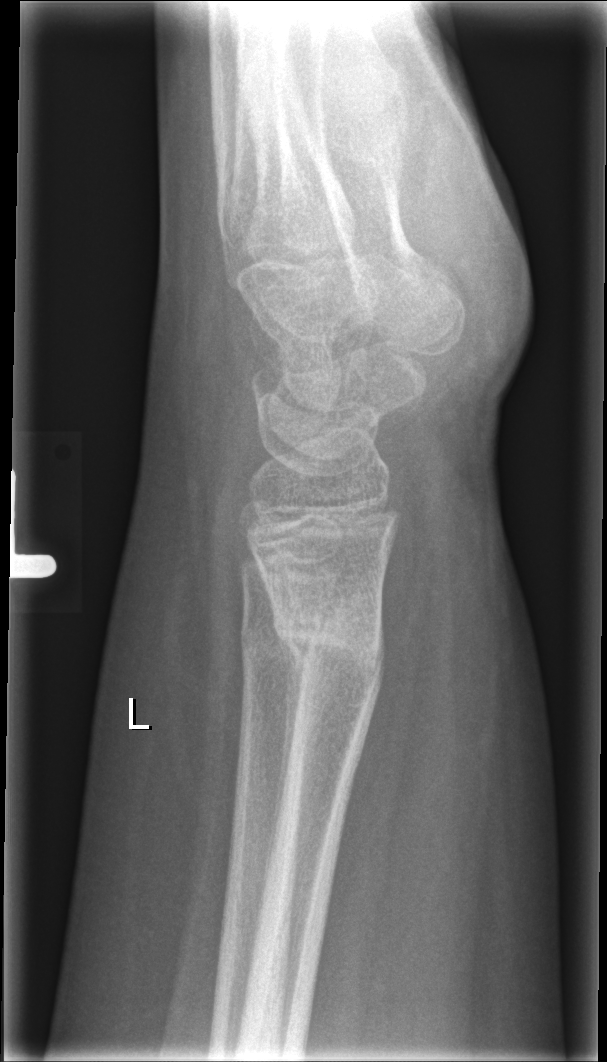

Lat projection; left wrist plain film; 12.1y M; follow-up study; 607 x 1062 px
Findings: (boxes as x1,y1,x2,y2 (top-left / bottom-right, pixel units)) Two fractures at <269,593>-<391,694>; <234,611>-<324,691>. Periosteal new bone — <254,624>-<304,946>. AO code 23r-M/3.1; 23u-M/2.1.